Right pediatric wrist radiograph · 15y F:
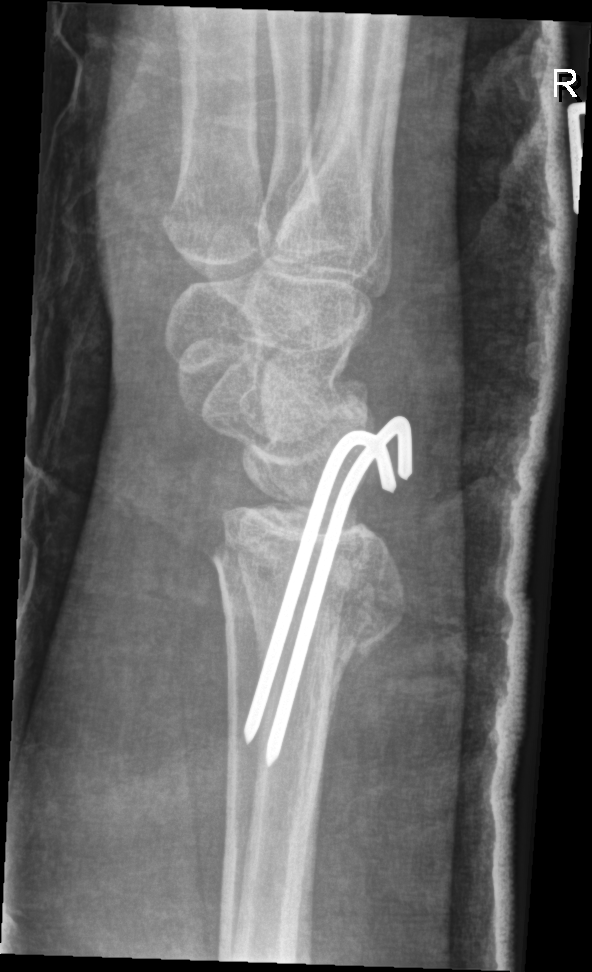
Fracture: 208,522,411,695
Hardware: 1 @ 245,416,414,765
AO/OTA: 23r-M/3.1; 23u-E/7